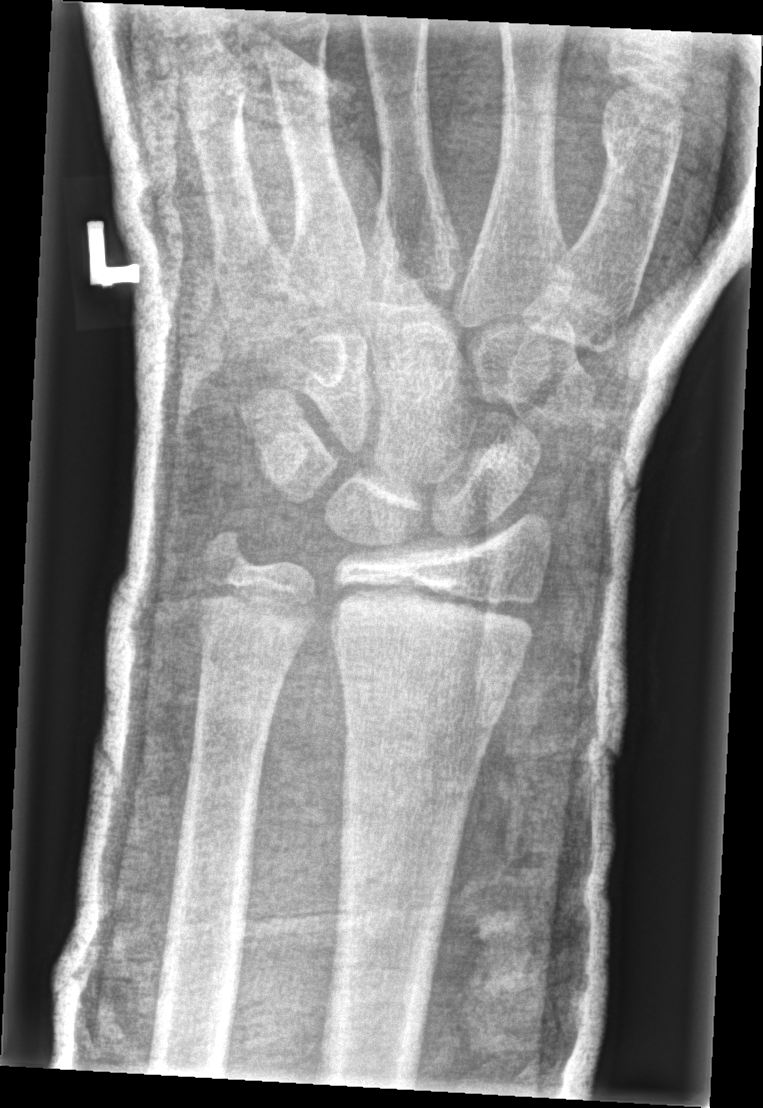
PA | Lt pediatric wrist radiograph | in cast —
Fx: present but not clearly seen in this view.